Lat projection · right wrist XR · 78.9 mm image width 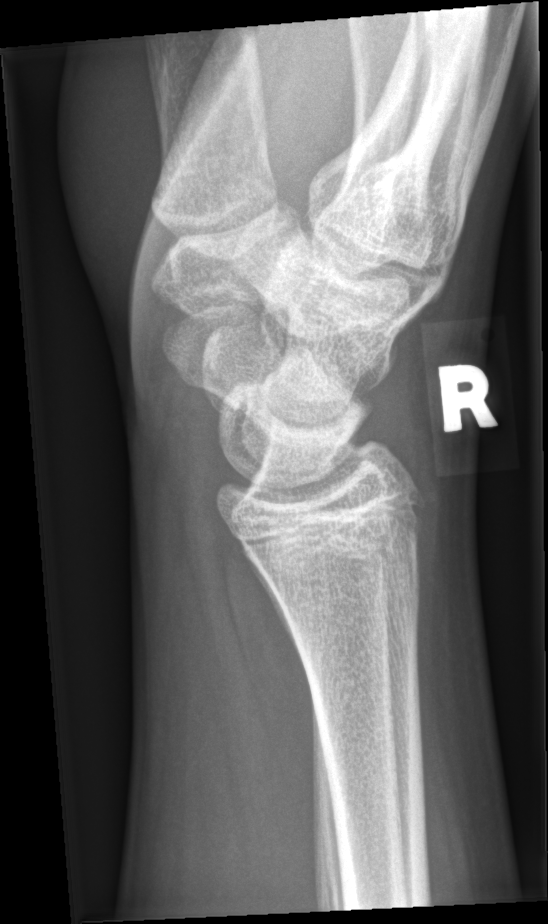 Fracture present but not clearly seen in this view.
AO/OTA classification: 72B(b).